Right wrist radiograph; lateral.
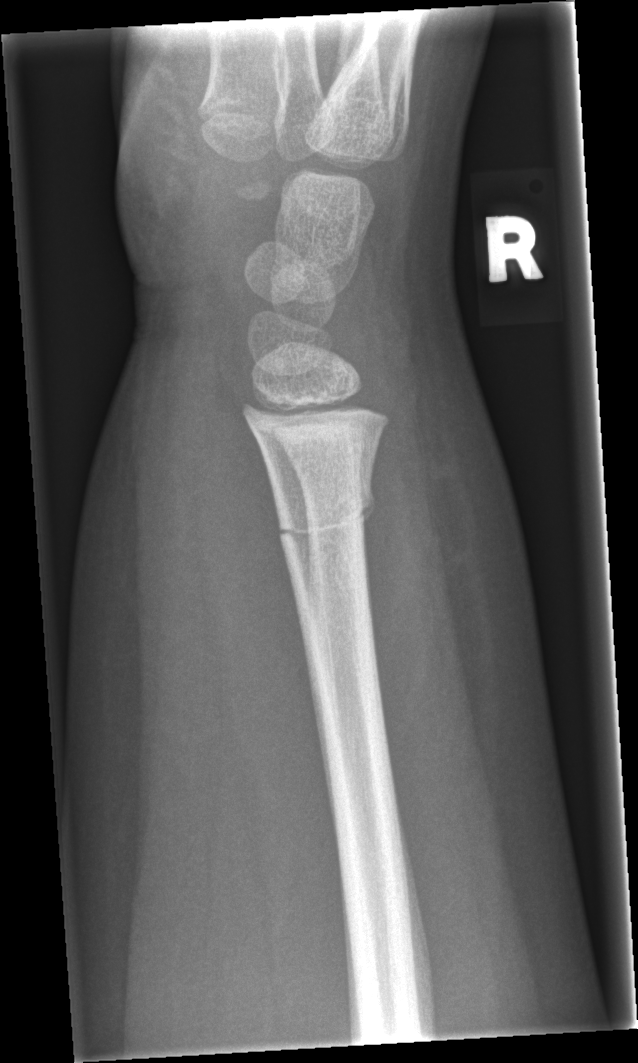

Fx — [271, 485, 381, 545].
Positive pronator fat-pad sign identified at [208, 409, 309, 732].
Soft-tissue finding identified at [78, 358, 320, 862] [366, 317, 549, 832].
AO/OTA classification: 23r-M/3.1.